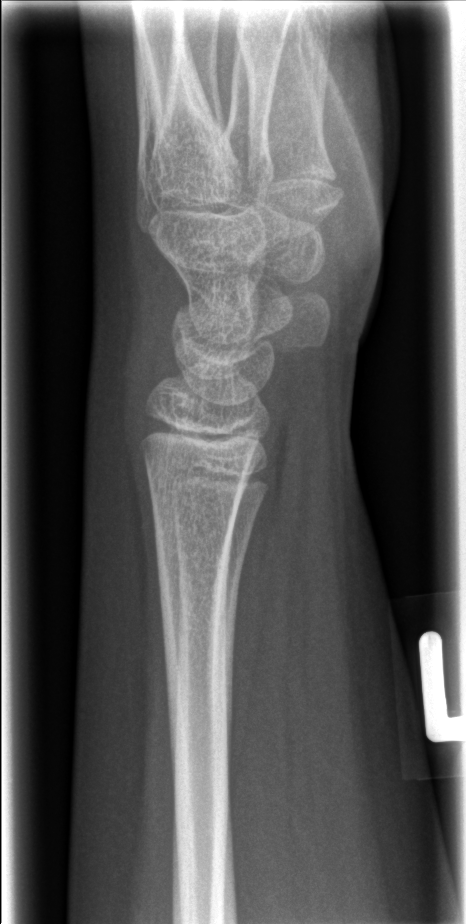
Lat view; Lt wrist plain film; presentation radiograph; image 67.1 mm wide; 466x924.
No fracture bounding box.